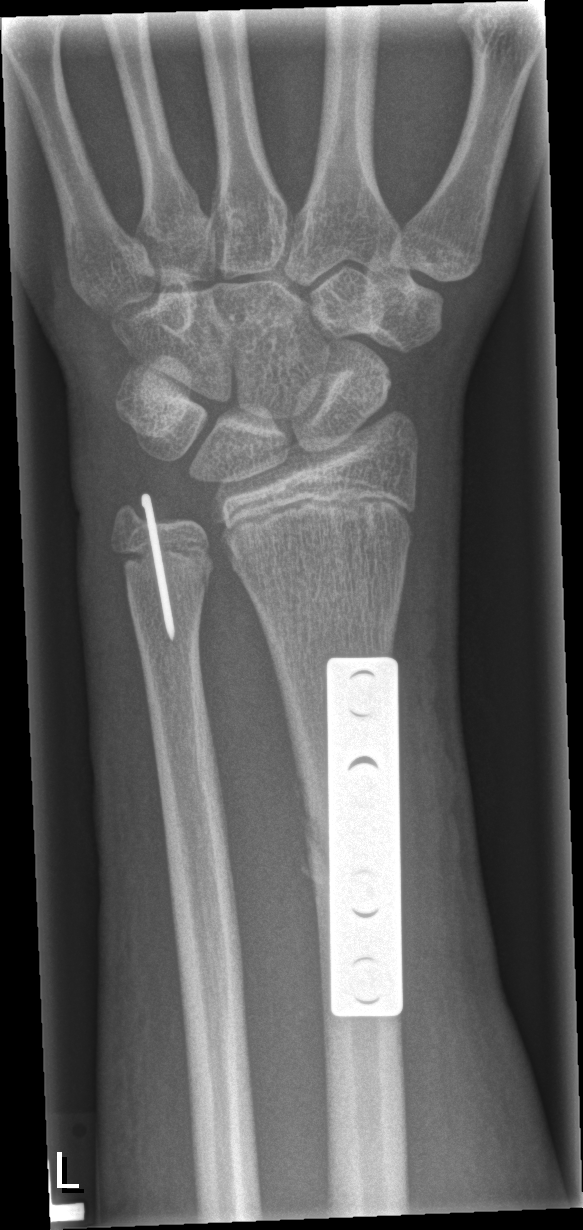
Left wrist X-ray · frontal · age 13.7 y, girl · detector: Siemens —
FINDINGS: One Fx at bbox(289, 770, 324, 895). Metallic hardware identified at bbox(325, 656, 404, 1019), bbox(139, 490, 179, 641).